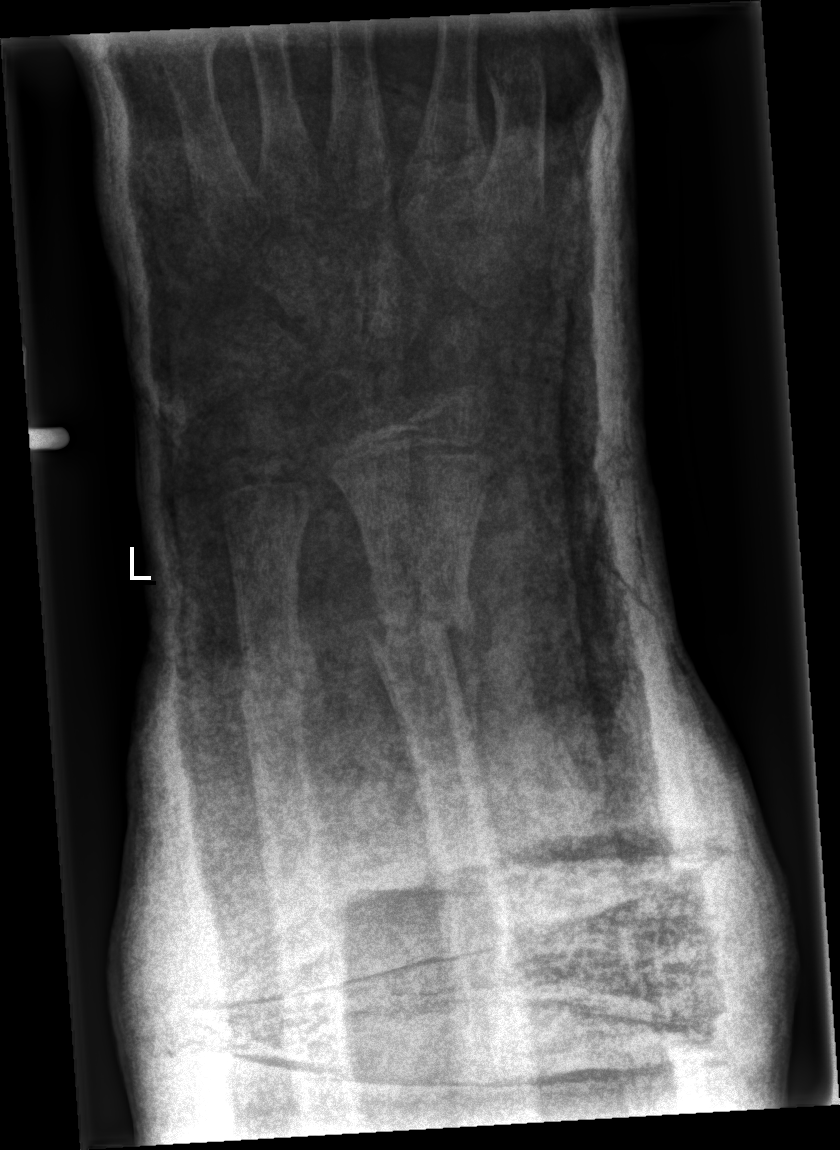
Lt wrist XR · PA view · age 10.5 y, boy · follow-up study
Q: Is there a fracture?
A: Two fractures at (361, 599, 477, 659), (233, 657, 319, 715)
Q: AO code?
A: Fracture classified AO/OTA 23-M/3.1